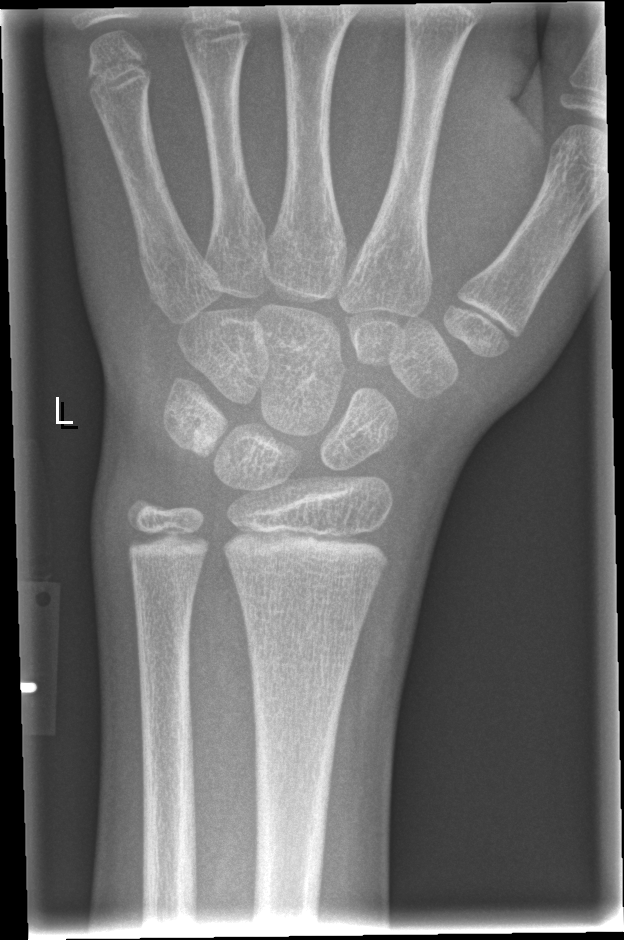

Left wrist radiograph, PA projection, 9.3-year-old female:
fracture = none labeled